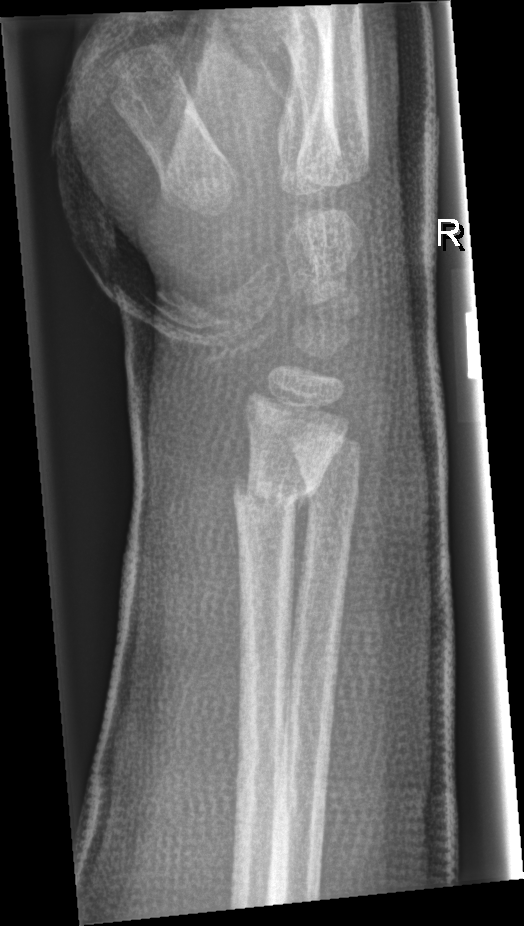
Lat projection | right wrist pediatric wrist radiograph | image 75.5 mm wide.
Findings: One bone fracture at 226,460,329,531.